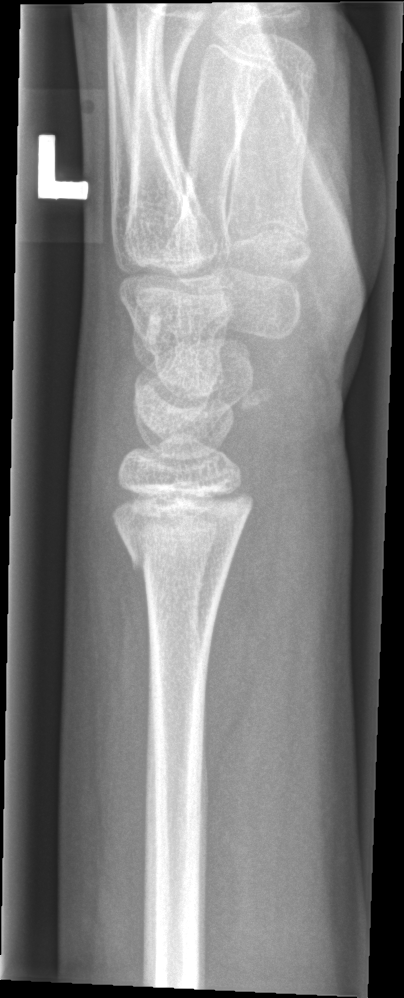
Left wrist plain film, lateral projection, index exam, Siemens
Pronator sign — [x1=201, y1=478, x2=285, y2=781].
Fx: [x1=108, y1=481, x2=257, y2=582].
Fracture classified AO/OTA 23r-M/2.1.